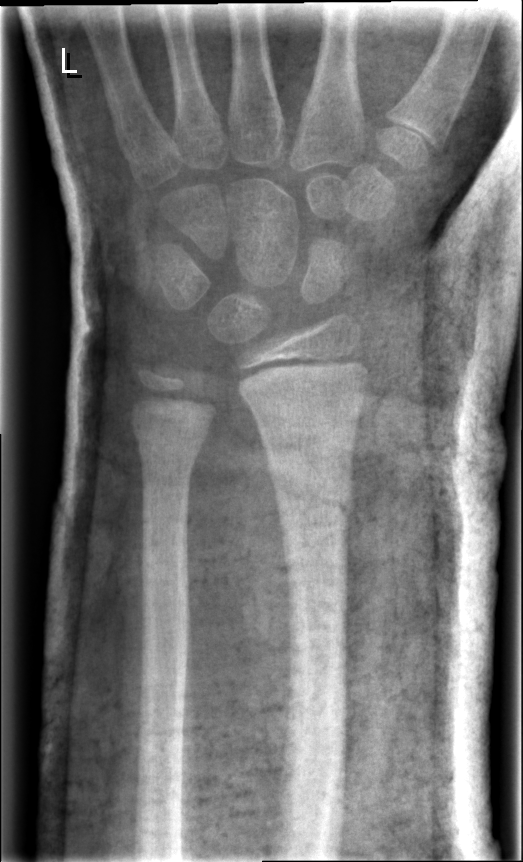

L wrist XR · PA/AP projection · 6.4y F · cast in situ · 523x862
Fx: (left=127, top=410, right=210, bottom=475), (left=269, top=477, right=360, bottom=532)
AO code: 23r-M/3.1; 23u-M/2.1